Lat view, left wrist X-ray, in cast:

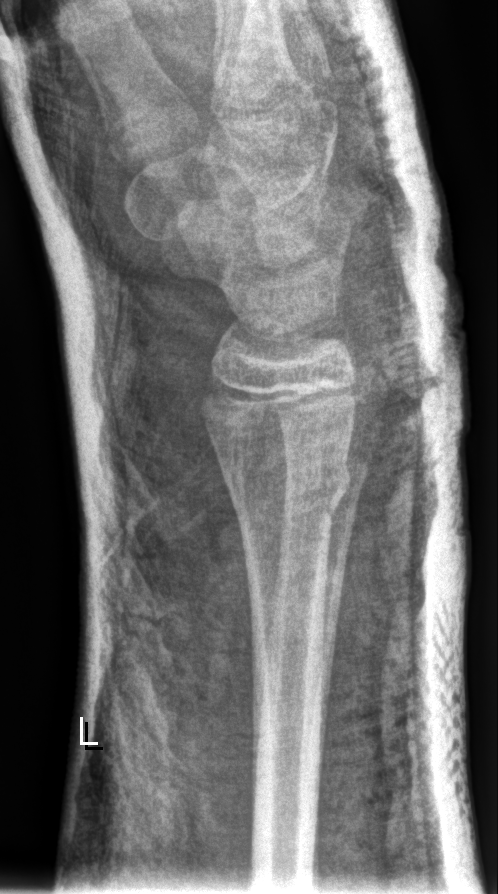

Pixel coordinates, top-left origin, xyxy. One bone fracture at 224 453 354 519. AO code 23r-M/2.1; 23u-E/7.